Lt wrist plain film | posteroanterior view.

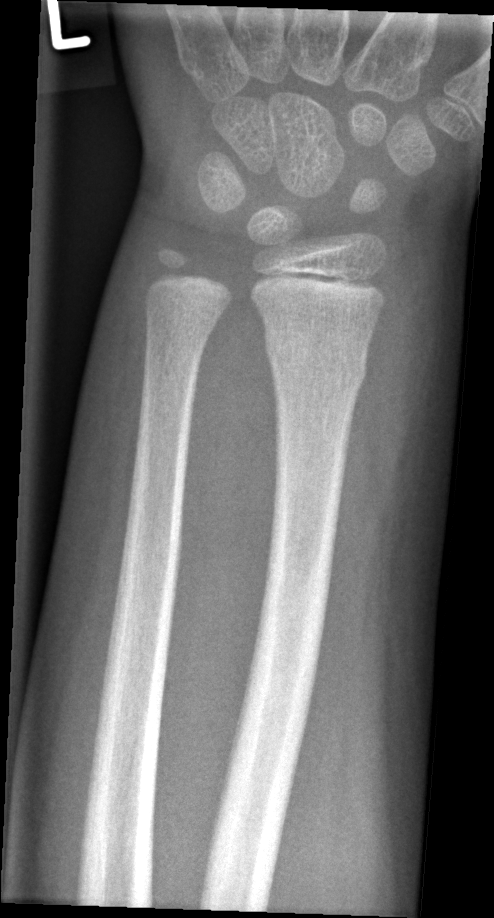
AO/OTA classification: 23r-M/2.1.
Bone fracture — (259, 329, 373, 395).